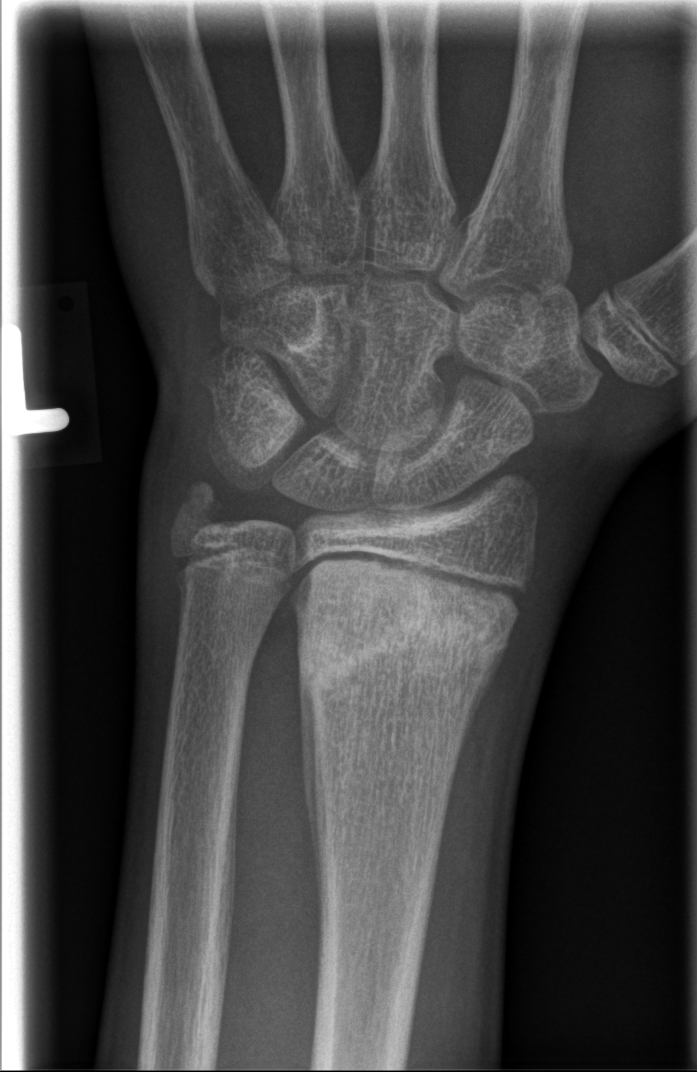
Lt plain radiograph of the wrist · posteroanterior projection · image 100.4 mm wide:
Pixel coordinates, top-left origin, xyxy.
Bone fracture identified at (left=290, top=551, right=521, bottom=697); (left=167, top=471, right=236, bottom=543).
Two periosteal new bone at (left=457, top=638, right=510, bottom=762) (left=300, top=673, right=322, bottom=910).
AO/OTA classification: 23r-M/3.1; 23u-E/7.